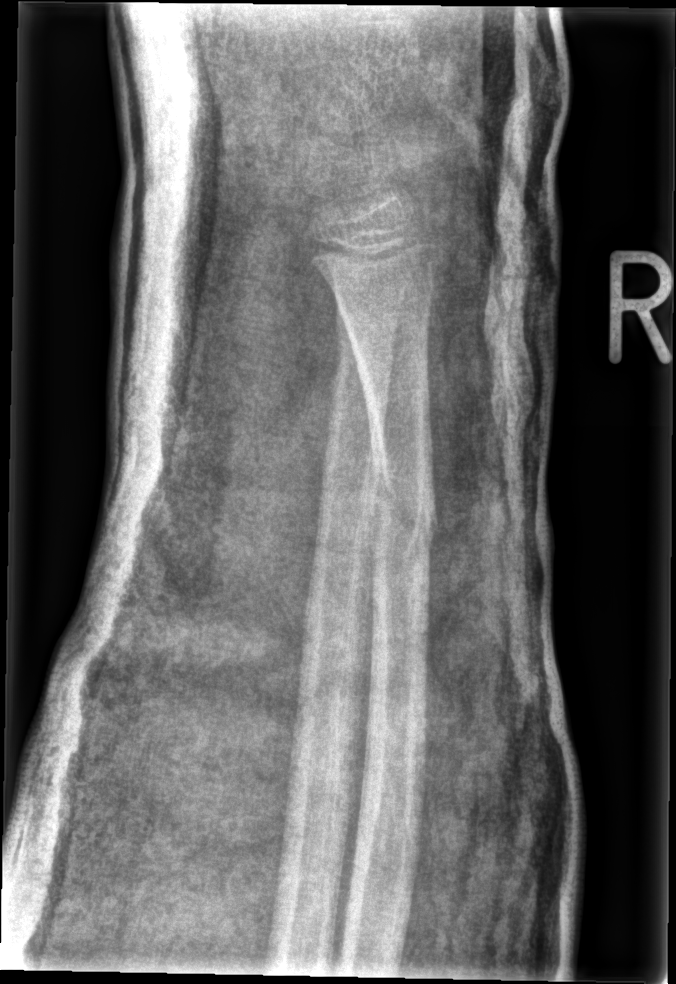
Rt wrist plain film | lat | age 6.9 y, boy | in cast | Siemens —
Findings: Fracture identified at [362, 438, 444, 566].